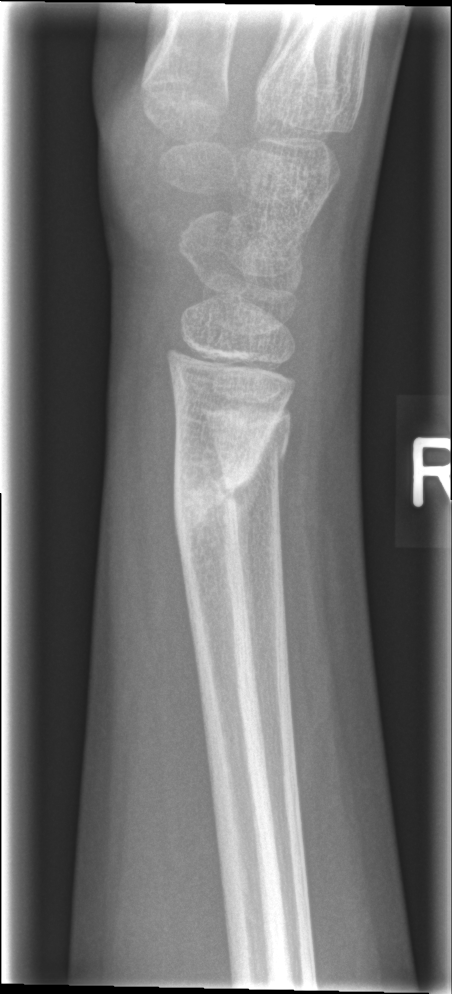

Right wrist radiograph · lateral · 65.1 mm image width:
(boxes as x1,y1,x2,y2 (top-left / bottom-right, pixel units))
Fx = bbox(164, 421, 274, 544)
periosteal reaction = bbox(228, 419, 278, 696)
AO/OTA = 23-M/3.1